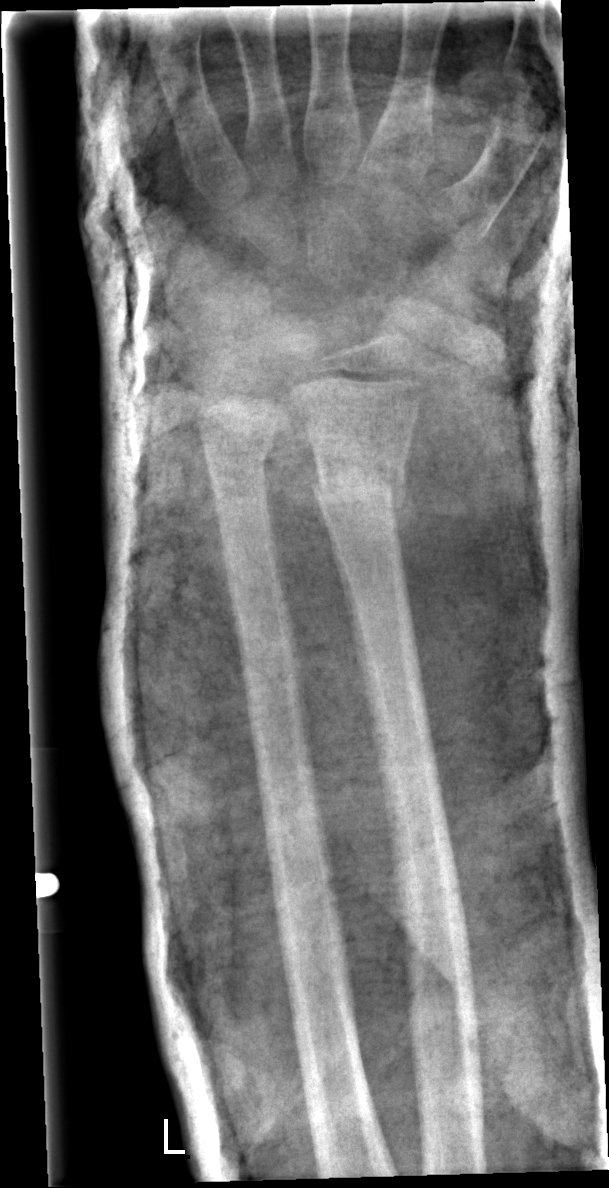 Left wrist X-ray | posteroanterior projection | imaged through cast:
AO code: 23r-M/3.1; 23u-M/2.1
fracture: <308,456>-<409,526>, <199,429>-<275,483>